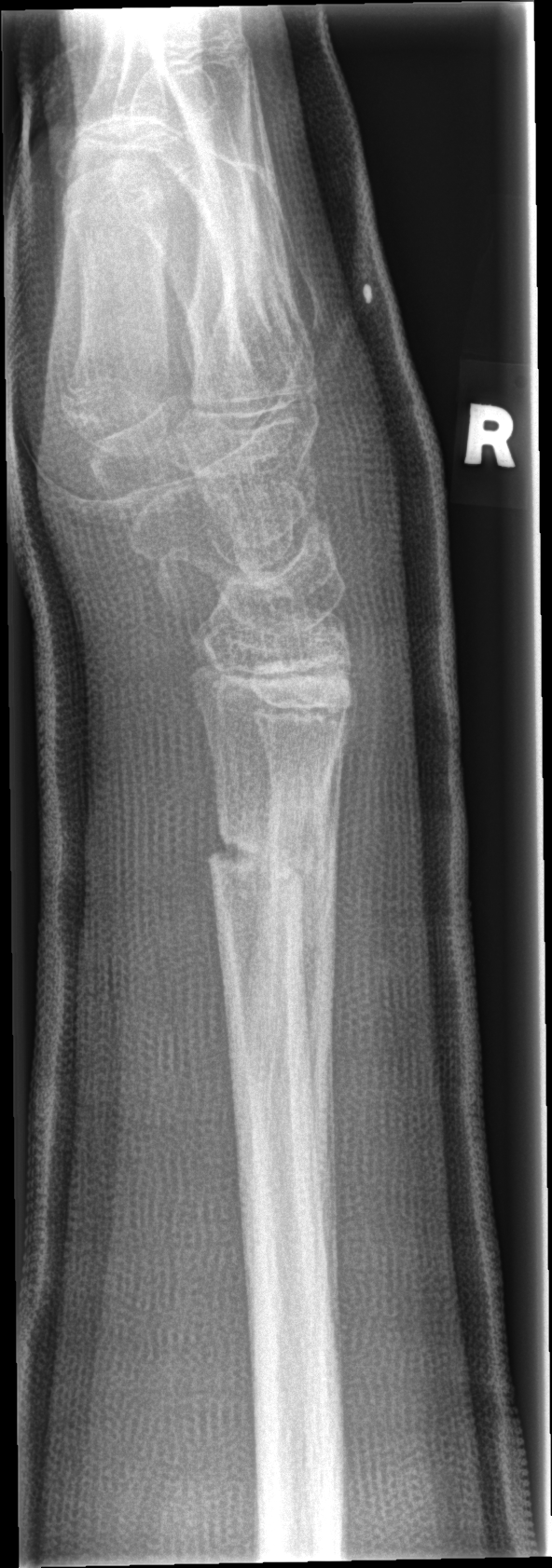

Right wrist pediatric wrist radiograph · lat · 13y M · imaged through cast · acquired on Siemens · 552 x 1568 px —
One fracture at bbox(201, 826, 325, 890).